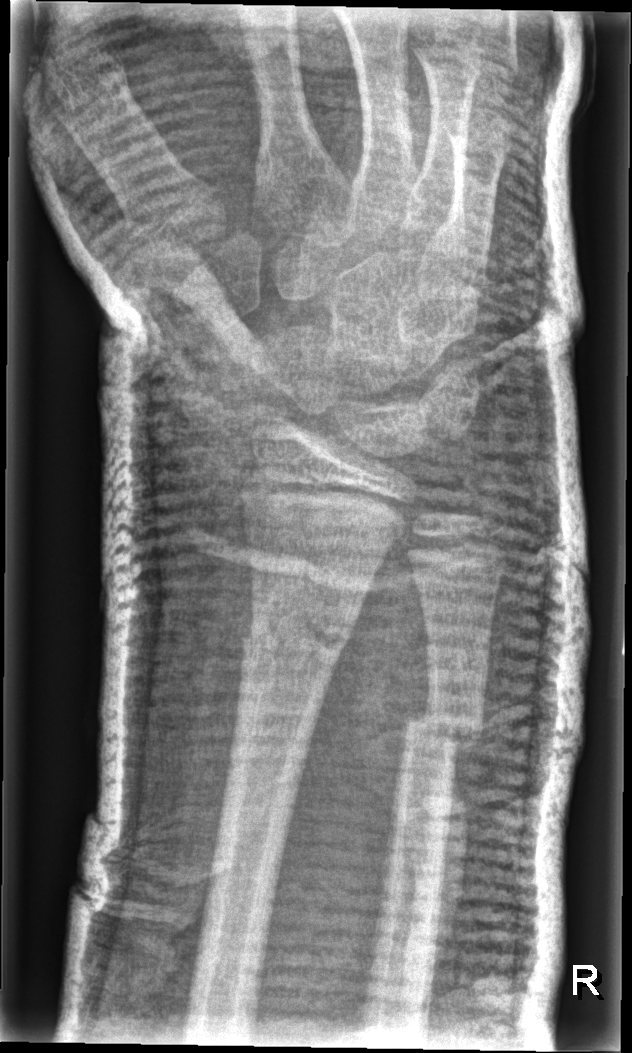
PA, right wrist plain film, age 11.8 y, boy, in cast
(pixel coordinates, top-left origin, xyxy)
Q: Locate any fractures.
A: Bone fracture: <235,603>-<358,675> <399,699>-<487,768>